Lateral view · left wrist pediatric wrist radiograph · 10-year-old girl · subsequent exam

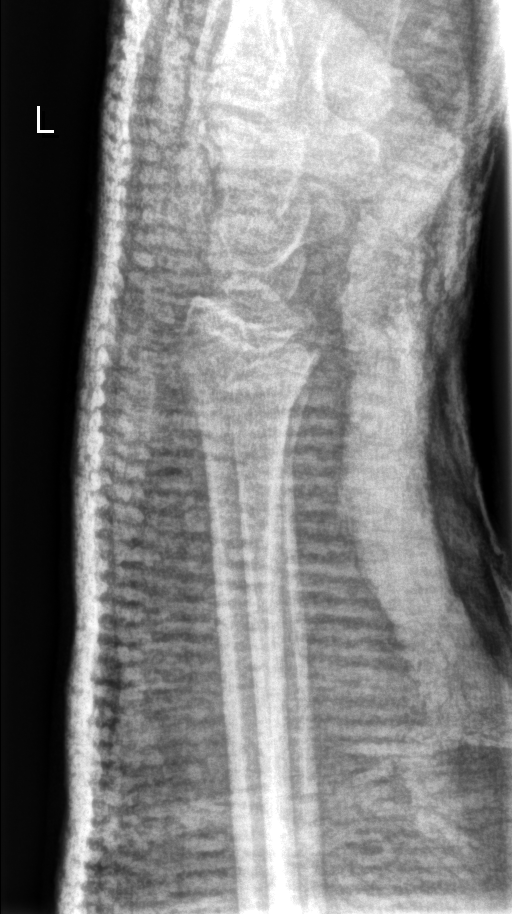
(bounding boxes in image-pixel xyxy)
Fx = [x1=169, y1=322, x2=331, y2=422]